Lt wrist plain film · lat projection · follow-up · in cast
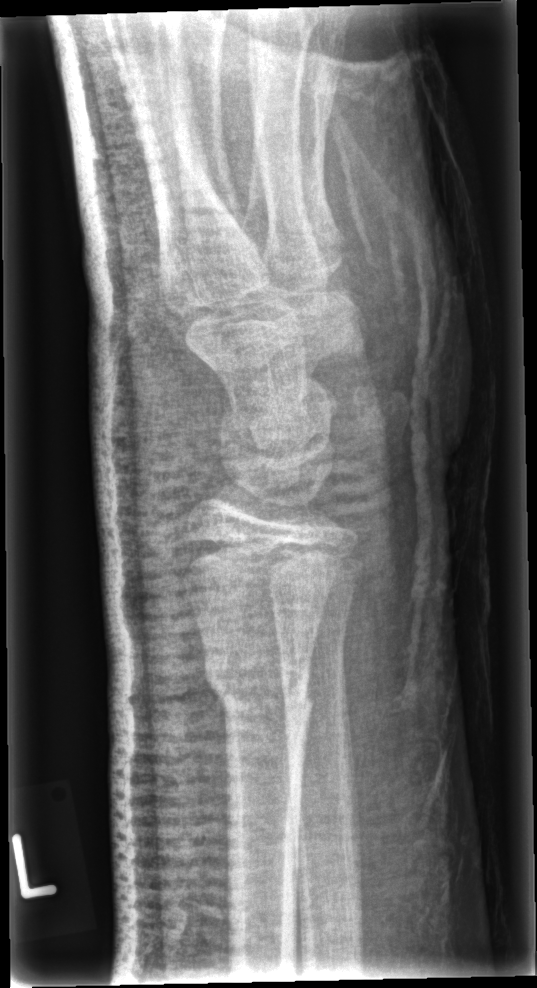

Fx identified at (196, 639, 317, 725).
AO/OTA classification: 23r-M/3.1.